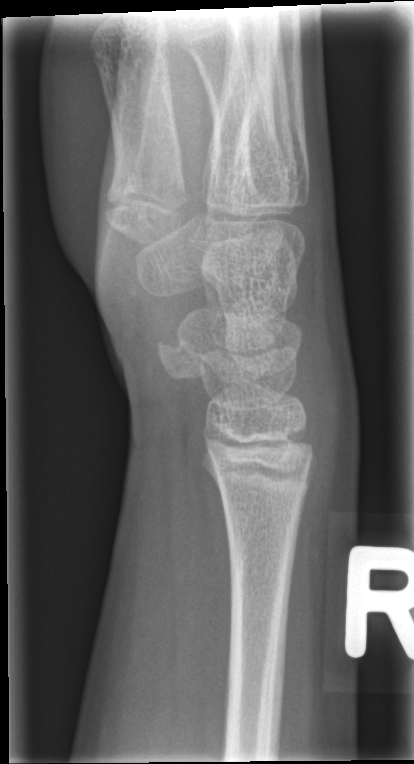 Lat projection, right pediatric wrist radiograph, girl, 8.3 yo, presentation radiograph, detector: Siemens, 414x764.
No fracture bounding box.